Lateral projection; R pediatric wrist radiograph; pediatric patient (girl, age 10.1):

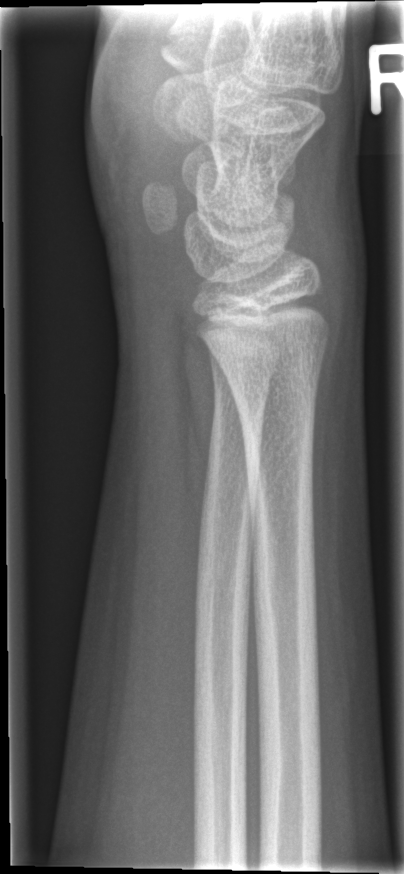
Findings: No fracture annotation.